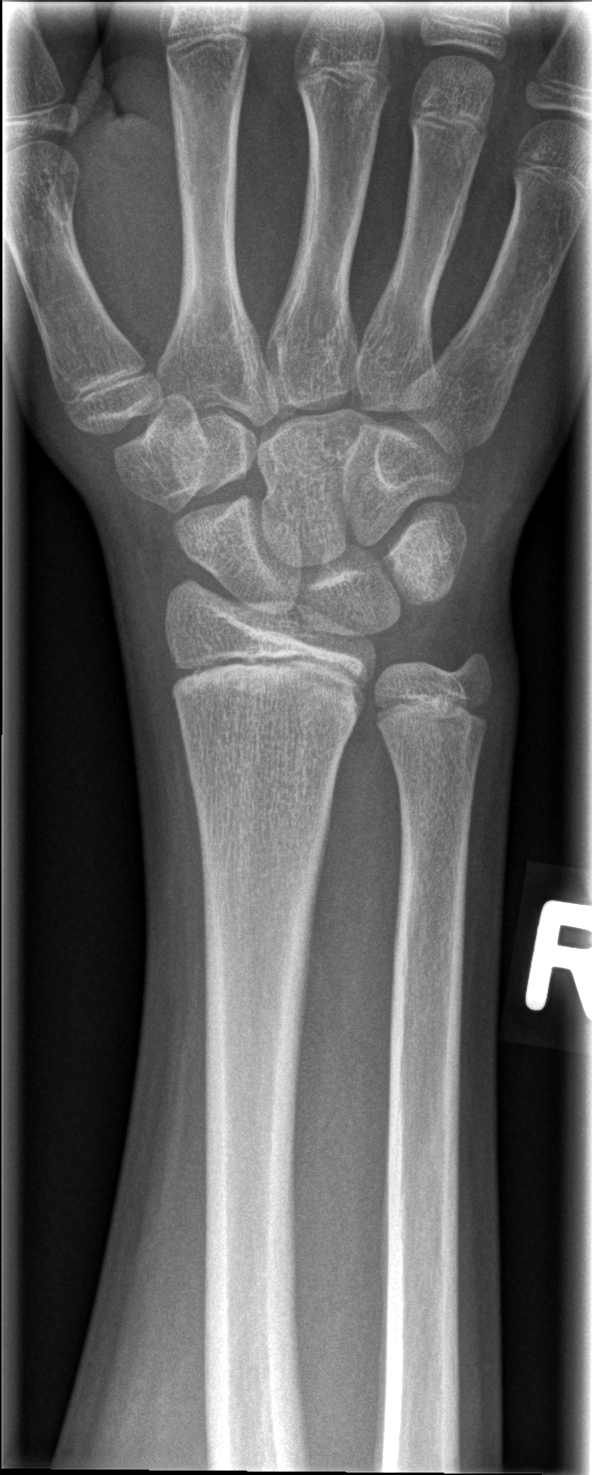
R wrist plain film · AP · 14-year-old boy · findings marked uncertain by the reading radiologist · image width 85.2 mm
Findings: (bounding boxes in image-pixel xyxy) Fracture classified AO/OTA 72B(c). One bone fracture at <169,503>-<200,565>.